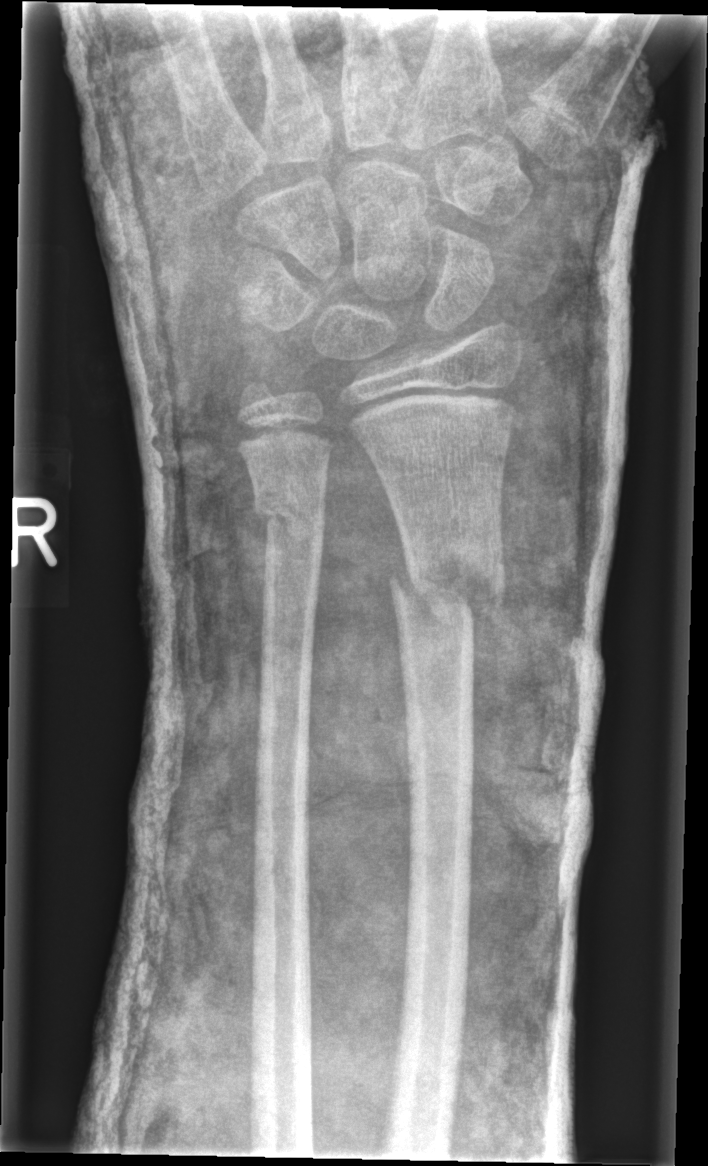
Rt wrist plain film | AP | 10.9-year-old male | in cast | image size 708x1166 —
FINDINGS — (coordinates are [x1, y1, x2, y2] in image pixels) AO/OTA classification: 23r-M/3.1; 23u-M/2.1. Fracture: 386 534 507 639 | 250 477 329 564.